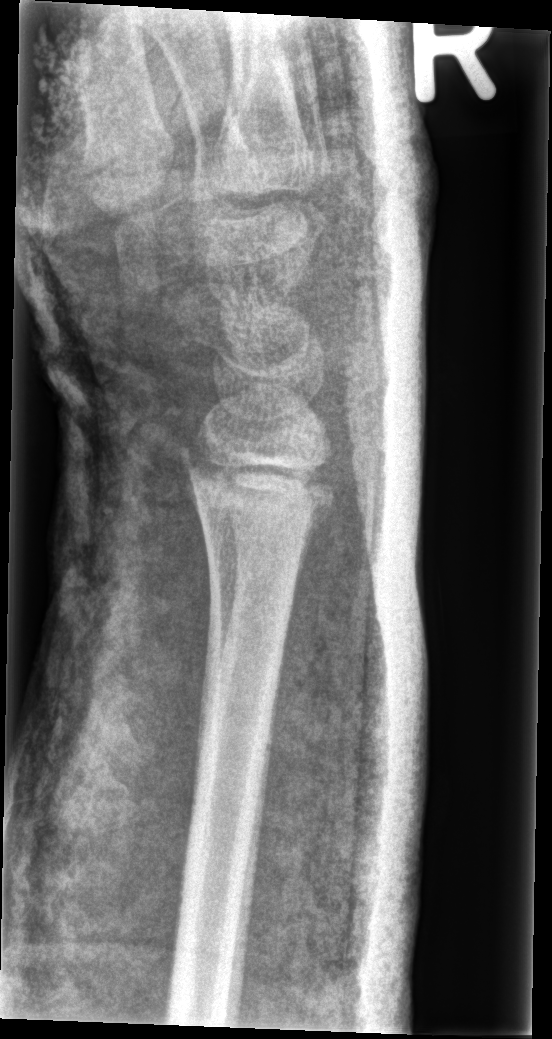 Right wrist pediatric wrist radiograph | lateral projection | pediatric patient (male, age 11.4) | imaged through cast.
  fracture: 1 @ (left=179, top=442, right=338, bottom=542)